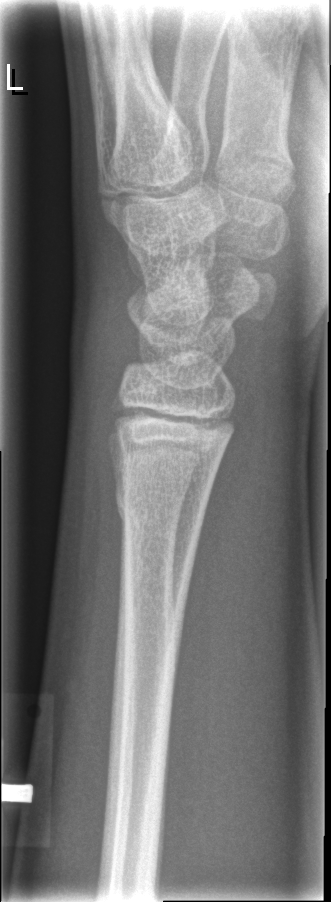
Lateral projection, left wrist XR
Coordinates are [x1, y1, x2, y2] in image pixels. AO/OTA classification: 23r-M/2.1. One Fx at 111,475,213,547.